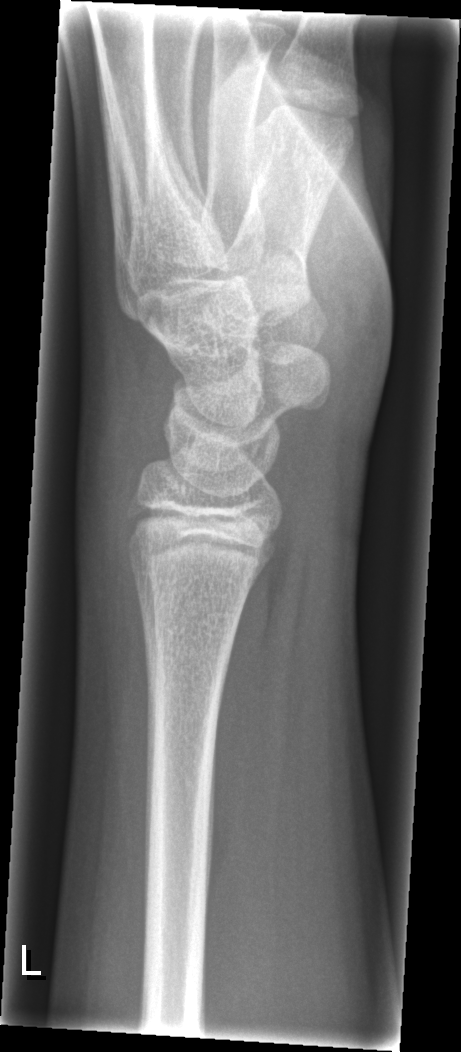 L plain radiograph of the wrist, lat:
FINDINGS: Fracture: none labeled.